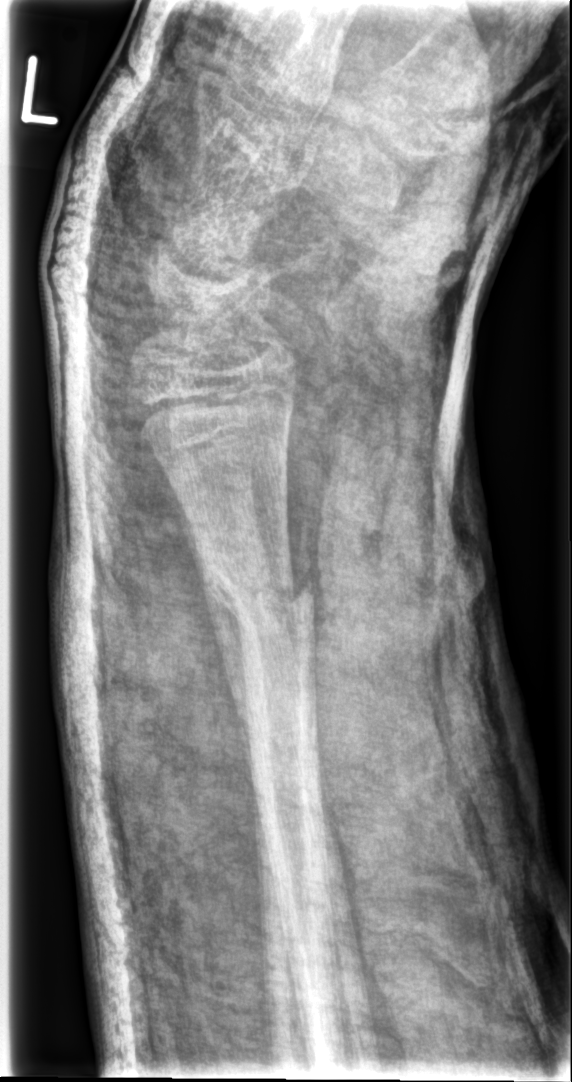

Lat; left plain radiograph of the wrist; 13.6y M; imaged through cast; 572x1082
{
  "ao": "23r-M/3.1; 23u-M/2.1; 23u-E/7",
  "fracture": "(left=196, top=563, right=316, bottom=646)"
}